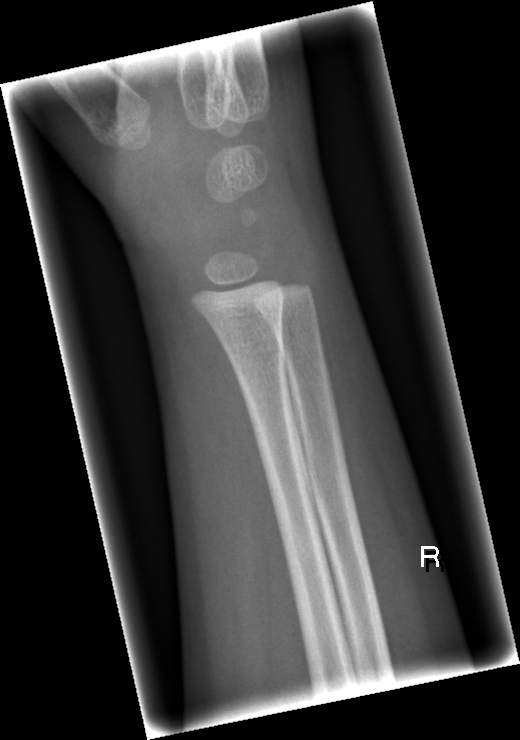
Lat projection, right wrist X-ray, 2.8y F —
FINDINGS — No fracture labeled.